Left wrist radiograph | PA/AP | initial study —

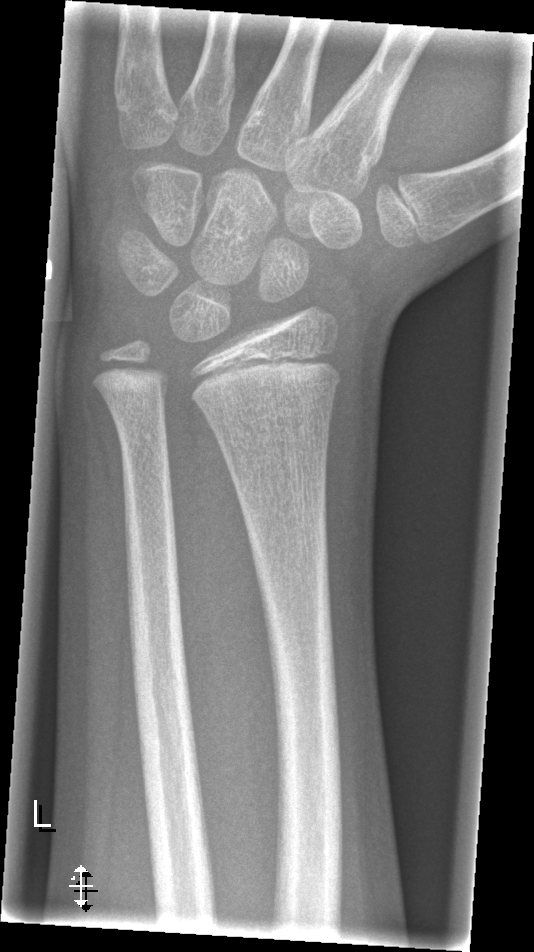
bone variant = 1 @ [x1=58, y1=289, x2=230, y2=477]
bone fracture = none labeled